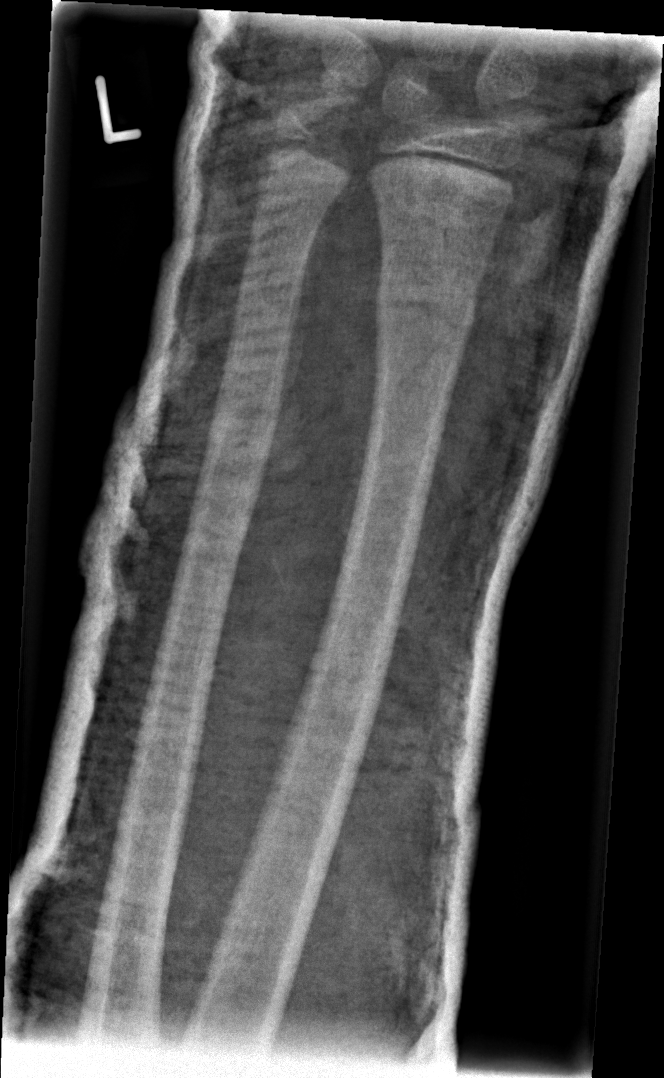
Frontal view, left wrist X-ray, pediatric patient (female, age 8.6), follow-up, imaged through cast.
fracture: 372,268,478,352